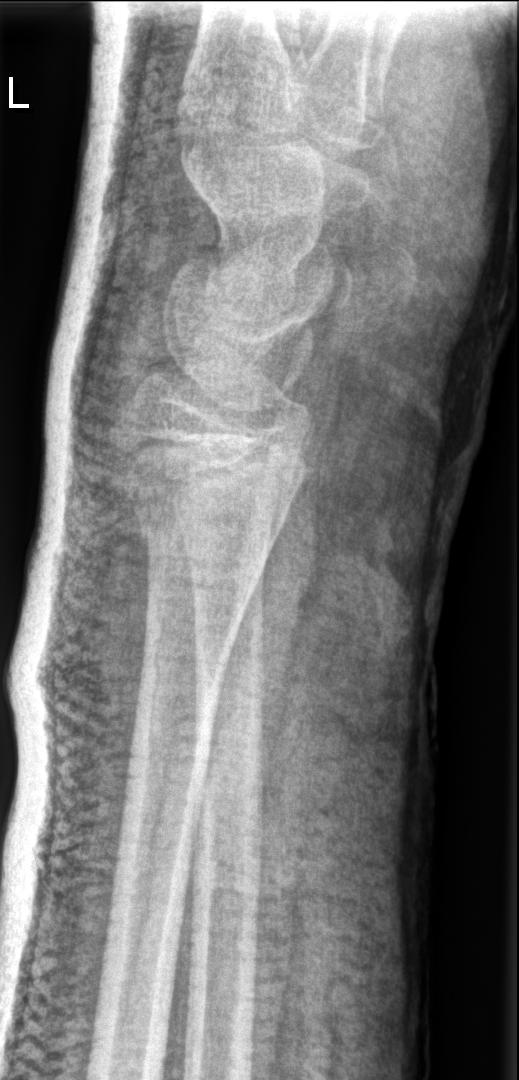
Lateral, left wrist X-ray.
Q: Locate any fractures.
A: Bone fracture identified at (left=116, top=461, right=294, bottom=598)